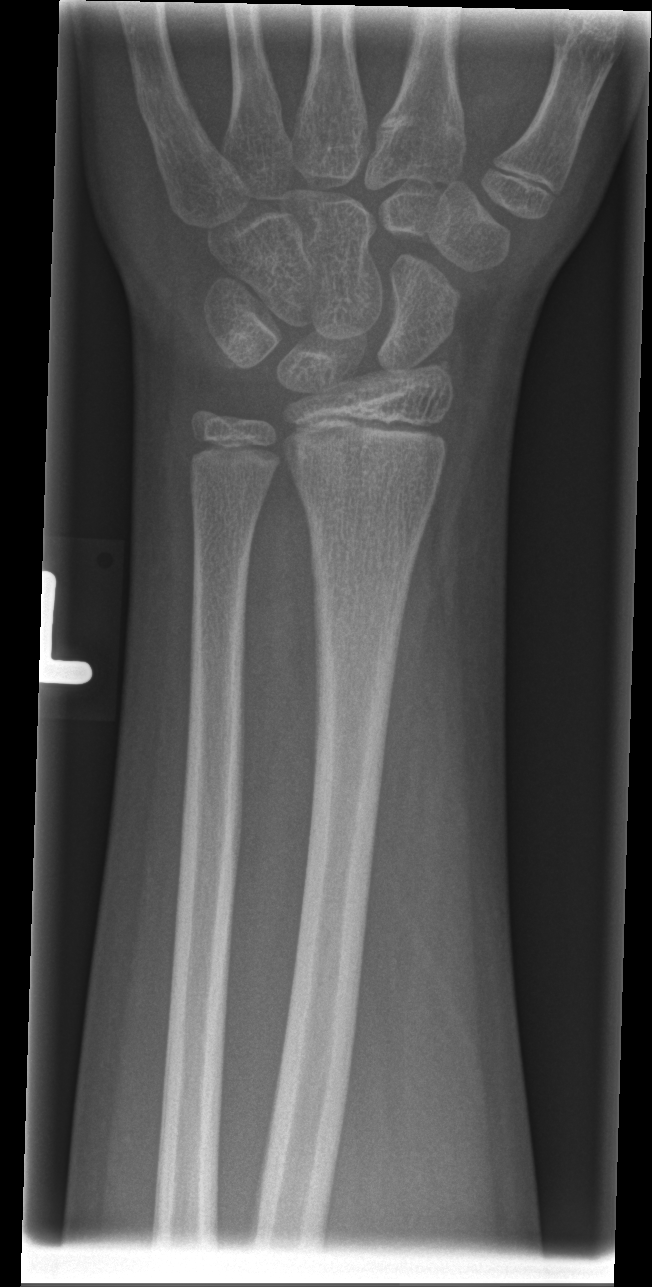

Posteroanterior view | Lt wrist plain film | boy, 11.2 yo —
FINDINGS: Fracture: [x1=306, y1=527, x2=422, y2=602]. AO/OTA classification: 23r-M/2.1.